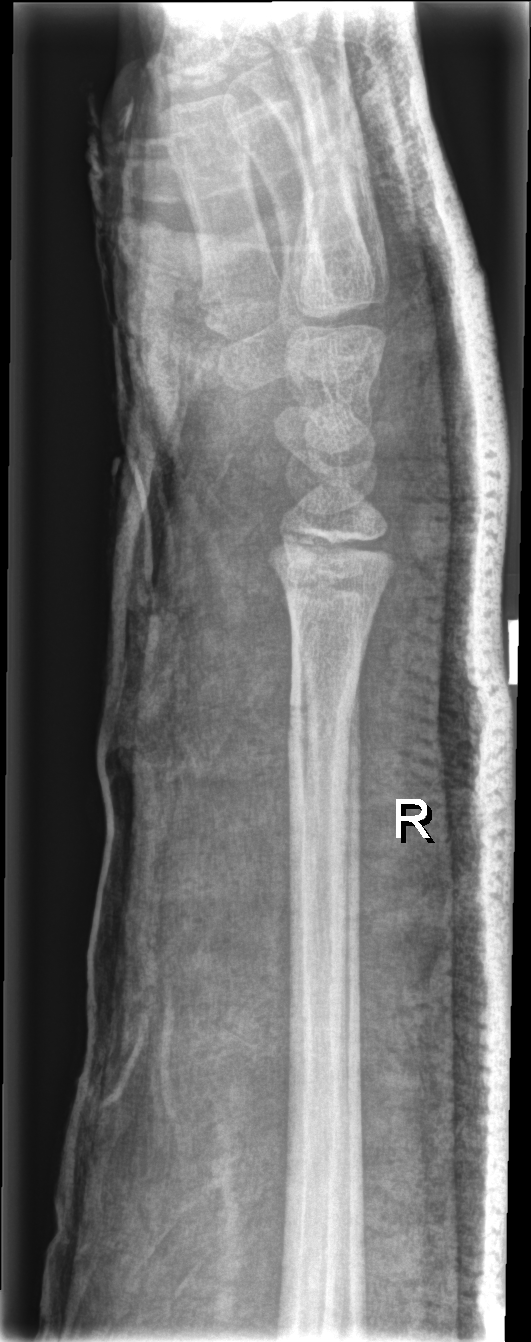
R wrist X-ray; lateral; in cast.
FINDINGS: One bone fracture at [284, 681, 360, 747].